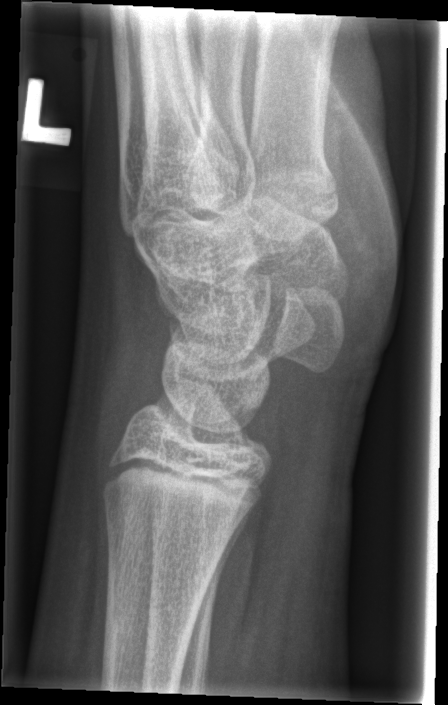

Lat, left wrist X-ray, 12y F.
Fracture: none labeled.